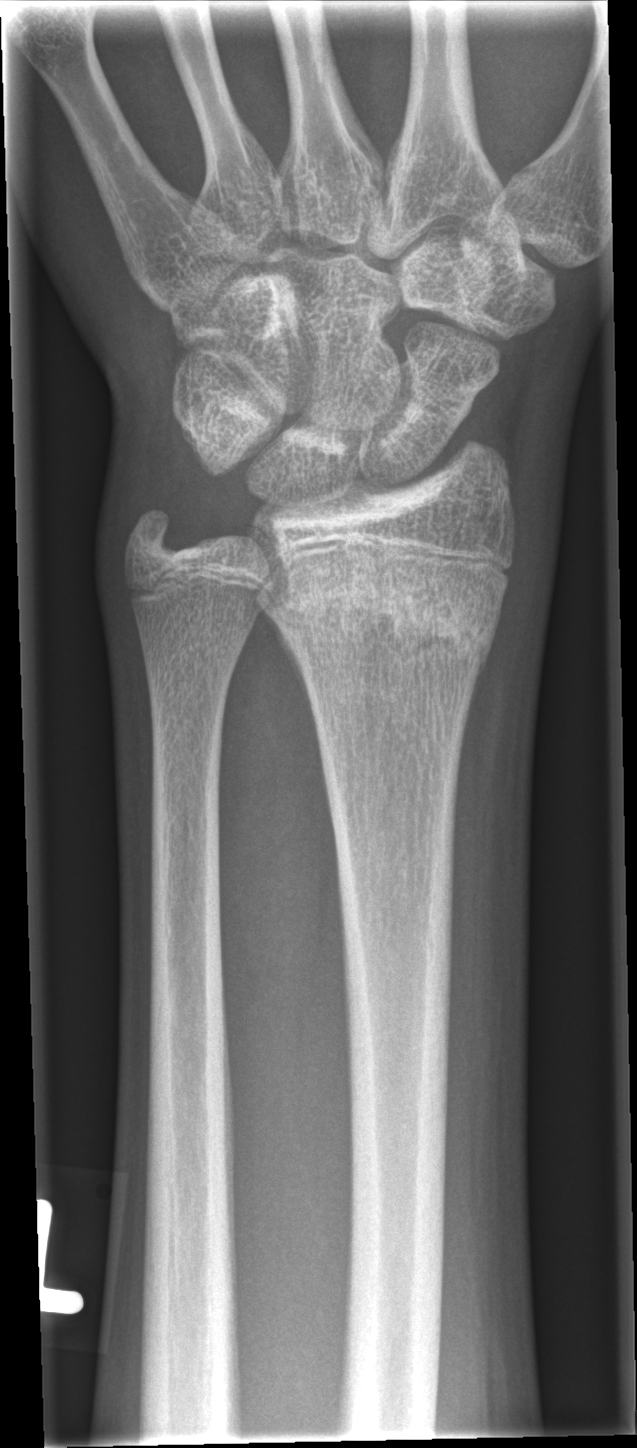
L wrist X-ray · PA projection:
Coordinates are [x1, y1, x2, y2] in image pixels. AO code 23r-M/3.1. Bone fracture: bbox(267, 576, 504, 667).